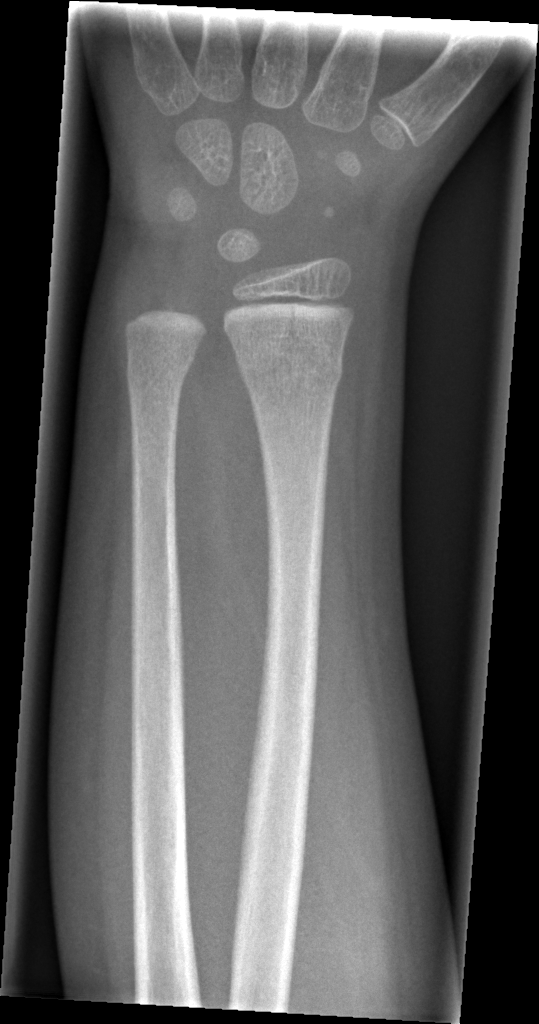

Left wrist radiograph | AP view | image width 77.6 mm:
{
  "fracture": "2 @ (232, 342, 347, 396) (125, 350, 197, 394)",
  "ao": "23-M/2.1"
}